PA view · right wrist plain film · cast present · 512 by 911 pixels. 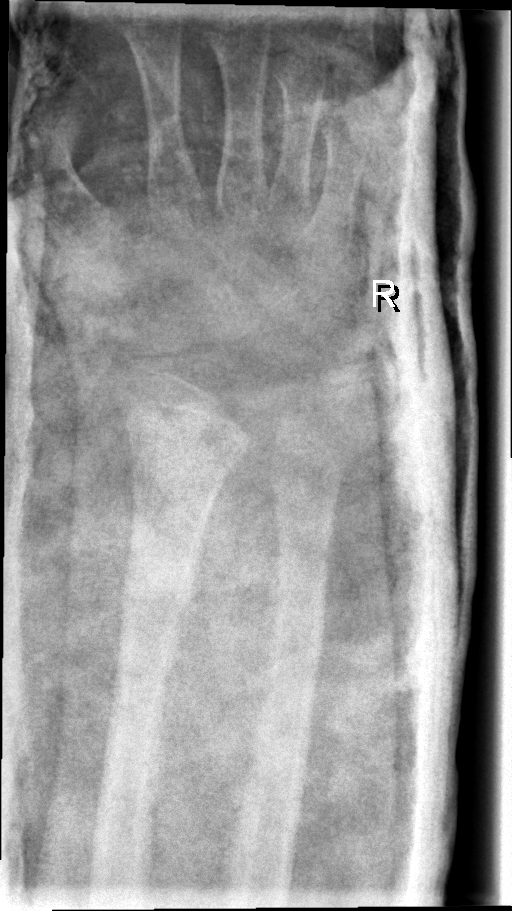 AO/OTA = 23-M/3.1
Bone fracture = [x1=121, y1=521, x2=200, y2=629]